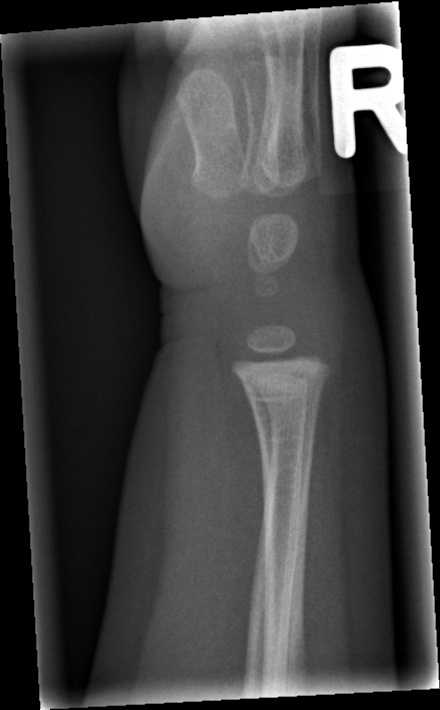 R plain radiograph of the wrist | lateral view | age 1.7 y, female | diagnosis uncertain | image size 440x710:
{"fracture": "none labeled"}